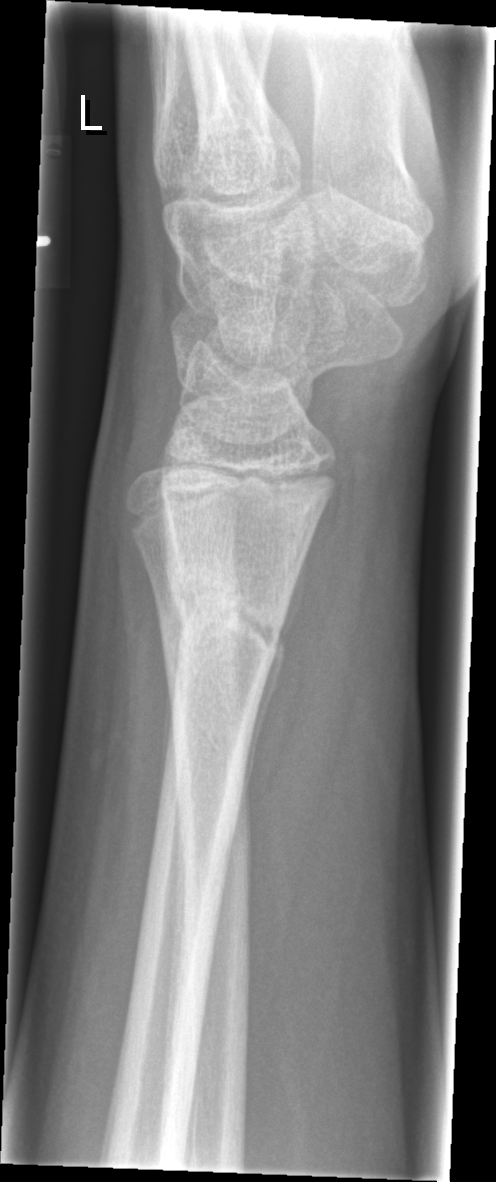
L wrist X-ray | lat view | boy, 15 yo | image size 496x1182
Q: Any fracture seen?
A: Bone fracture: <149,569>-<291,674>
Q: What is the AO/OTA classification?
A: AO code 23r-M/3.1; 23u-M/2.1
Q: Locate any periosteal reaction.
A: Periosteal reaction: <233,553>-<307,829>